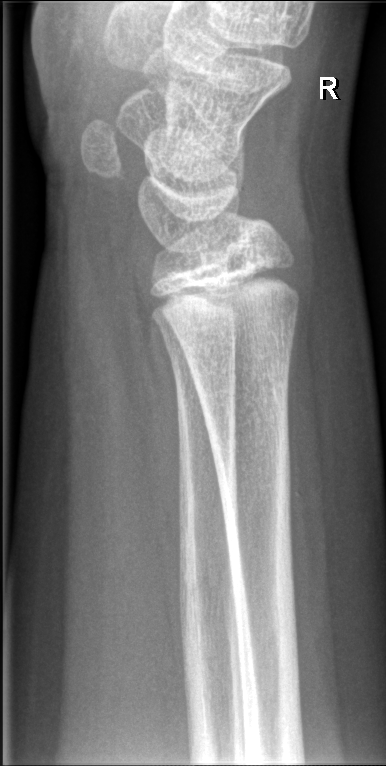

Rt plain radiograph of the wrist; lat projection; 55.6 mm image width; image size 386x766.
- No fracture annotation.